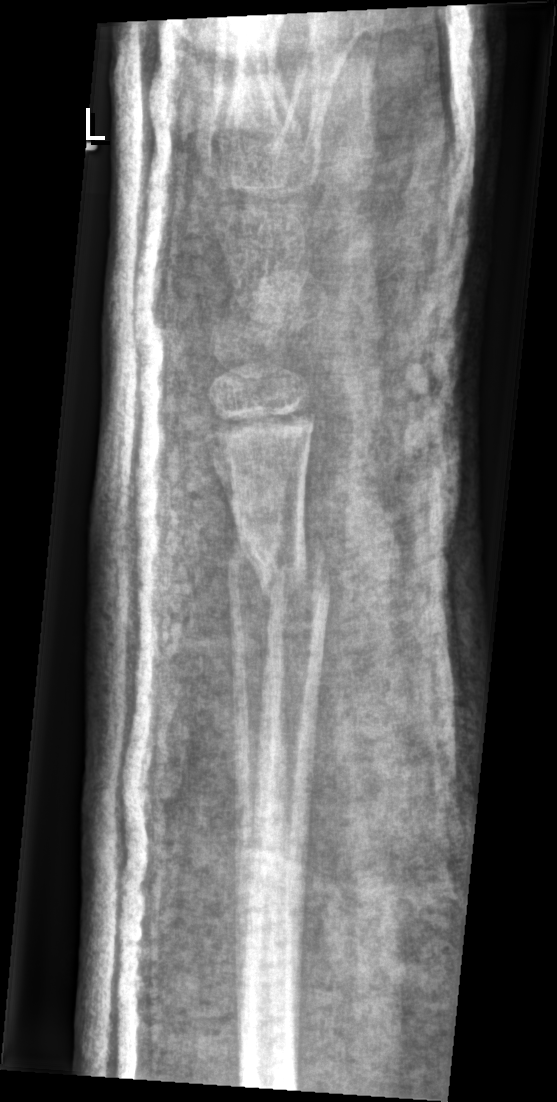

Lateral projection; L wrist X-ray; age 8.9 y, male; in cast; 557 by 1102 pixels
(coordinates are [x1, y1, x2, y2] in image pixels)
Q: AO code?
A: AO code 23-M/3.1
Q: Any fracture seen?
A: Fx identified at [x1=241, y1=533, x2=336, y2=612], [x1=222, y1=533, x2=285, y2=584]